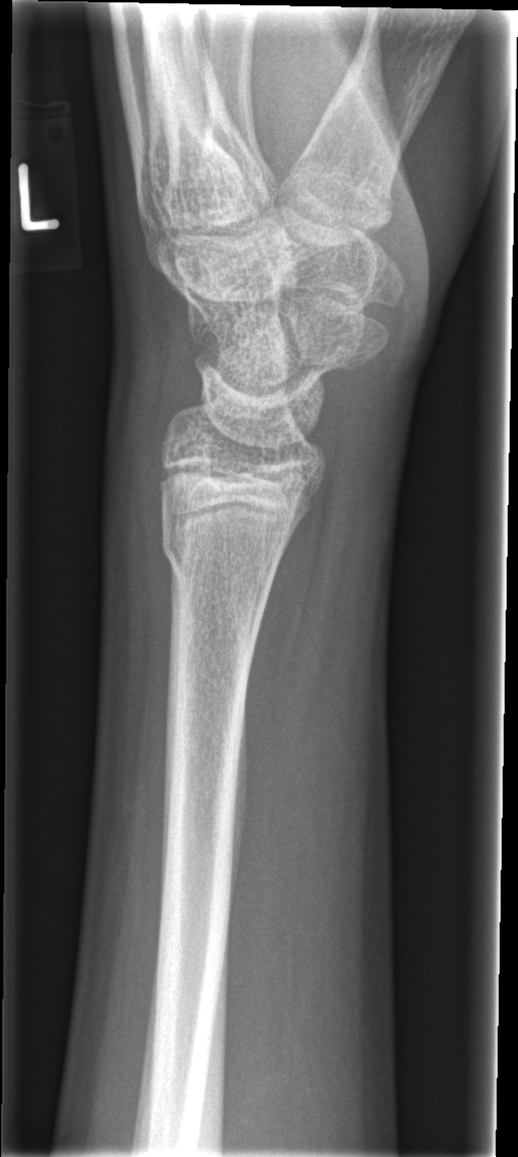

Lateral projection, left wrist radiograph, age 13.4 y, girl —
AO/OTA classification: 23r-M/2.1. One fracture at [x1=157, y1=509, x2=286, y2=594].